Lateral view · left plain radiograph of the wrist · follow-up study

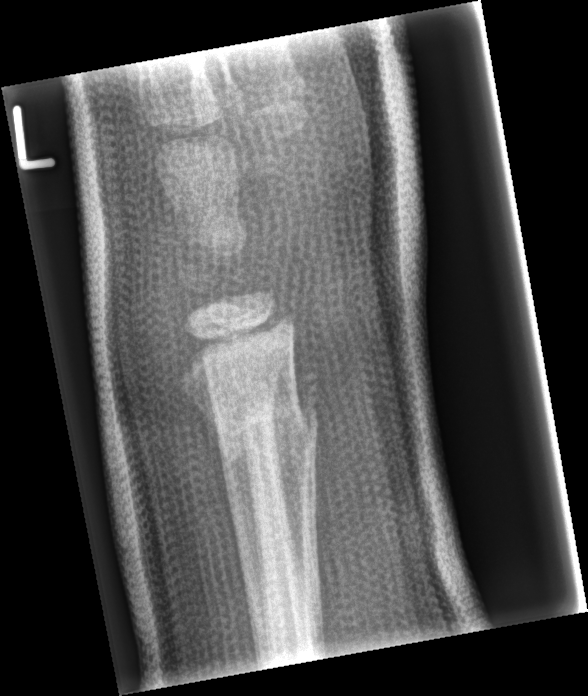

- One fracture at [x1=204, y1=398, x2=329, y2=456].